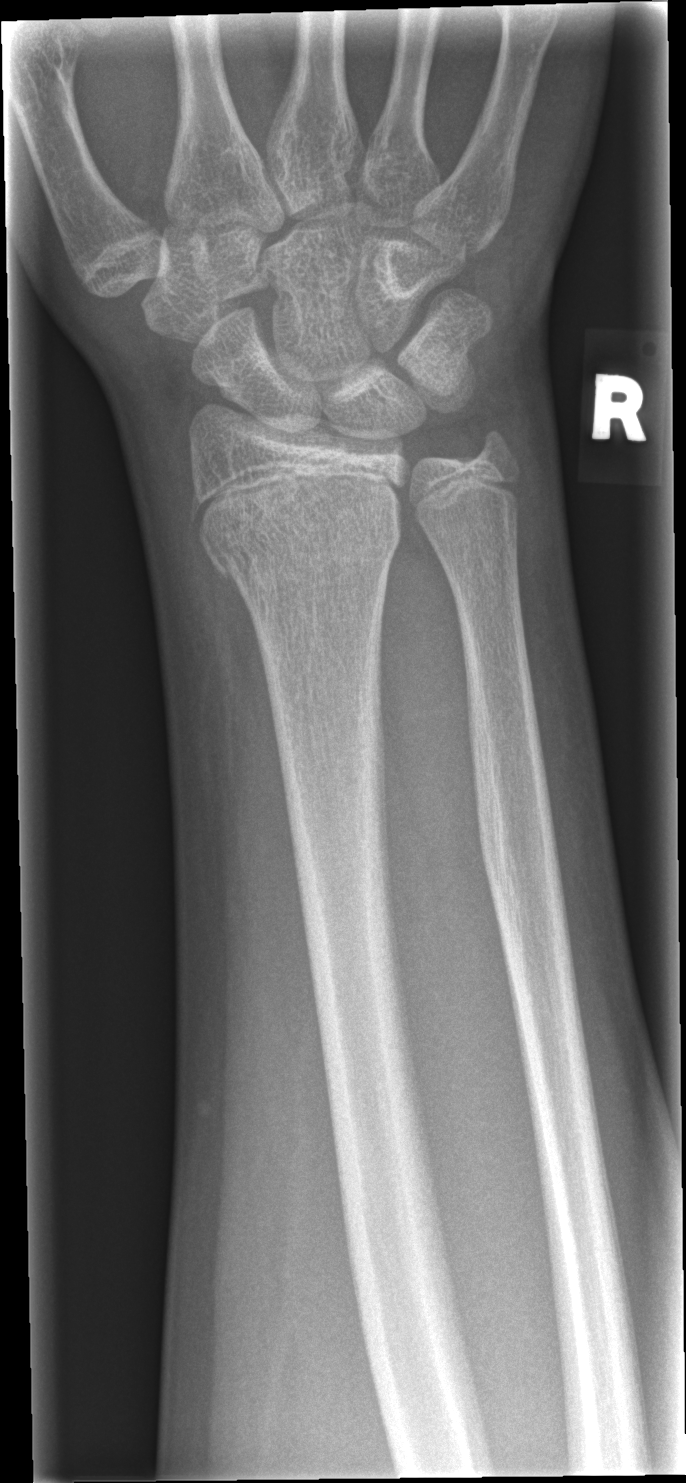
Posteroanterior view | right wrist plain film
Boxes as x1,y1,x2,y2 (top-left / bottom-right, pixel units).
Fracture identified at <200,503>-<405,591>.
Fracture classified AO/OTA 23r-M/3.1.